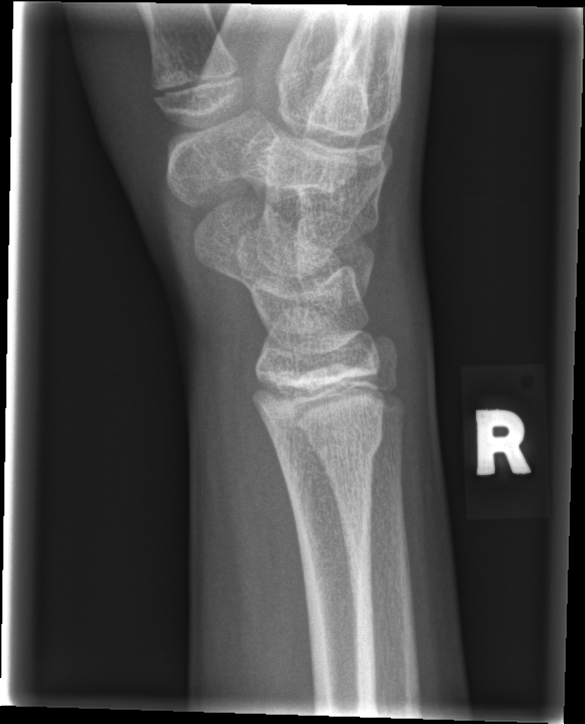
Right plain radiograph of the wrist | lat | pediatric patient (female, age 11.5) | presentation radiograph | image size 585x724:
• Pixel coordinates, top-left origin, xyxy.
• Bone fracture: 273 413 384 468.